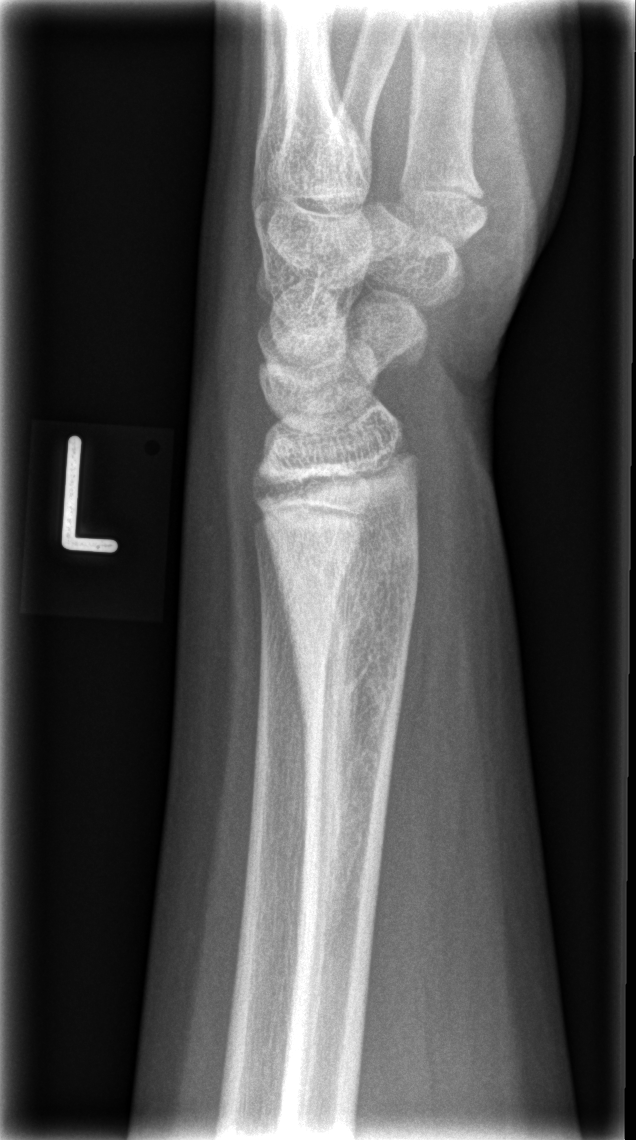 Lt plain radiograph of the wrist | lateral | pediatric patient (male, age 12.5) | subsequent exam | detector: Siemens:
Fracture — 264,493,424,740.
AO code 23r-M/3.1; 23u-E/7.